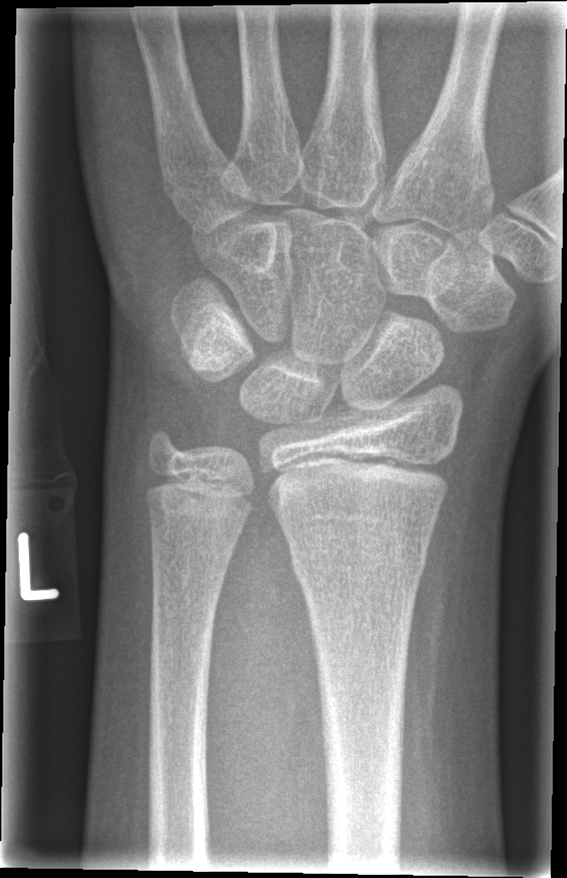

Posteroanterior view | L wrist radiograph:
(pixel coordinates, top-left origin, xyxy)
Fx = (287, 528, 429, 597)
AO code = 23r-M/2.1